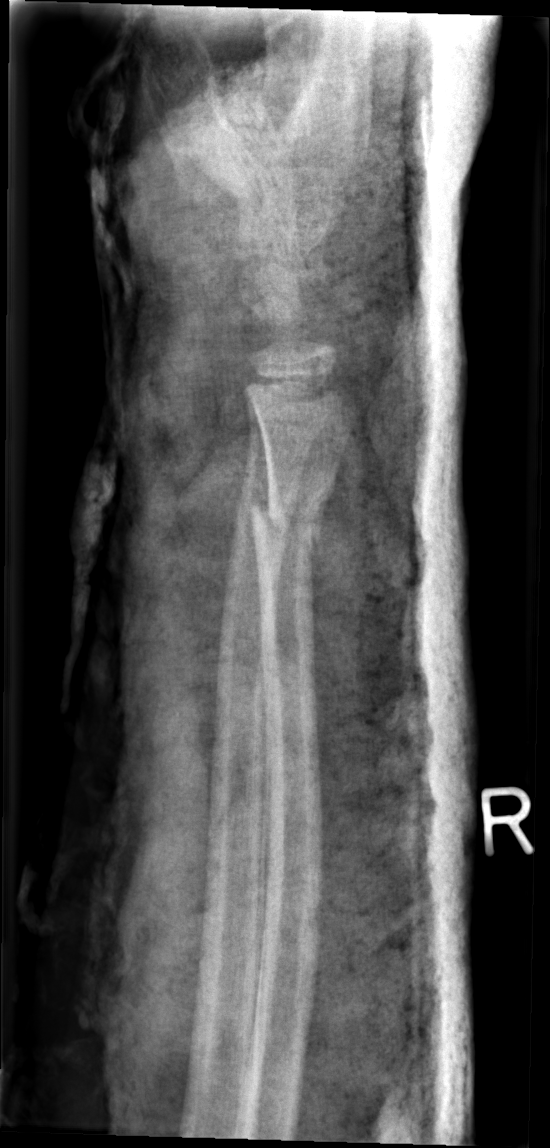
Right wrist radiograph; lat projection; pediatric patient (female, age 6.2); 550 by 1148 pixels —
(boxes as x1,y1,x2,y2 (top-left / bottom-right, pixel units))
Bone fracture = 247,489,333,560